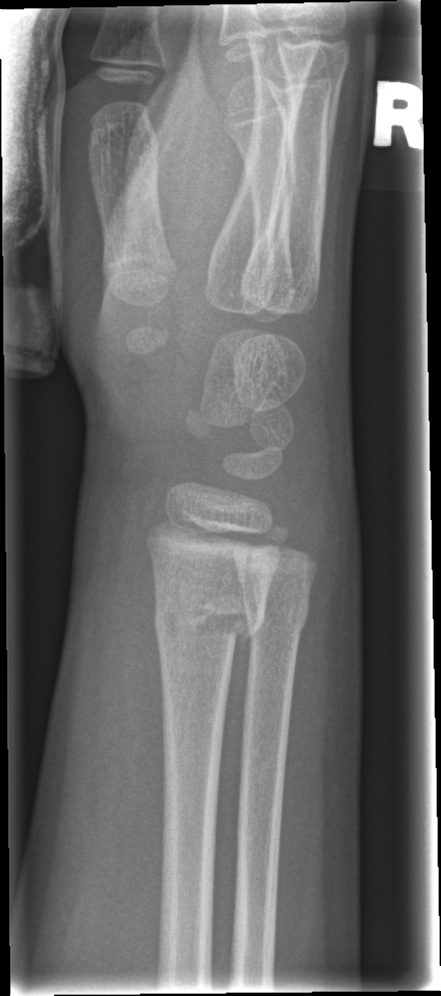

Right wrist radiograph · lateral projection · initial study:
Bounding boxes in image-pixel xyxy. Two fractures at 152 589 265 648; 239 586 313 640.